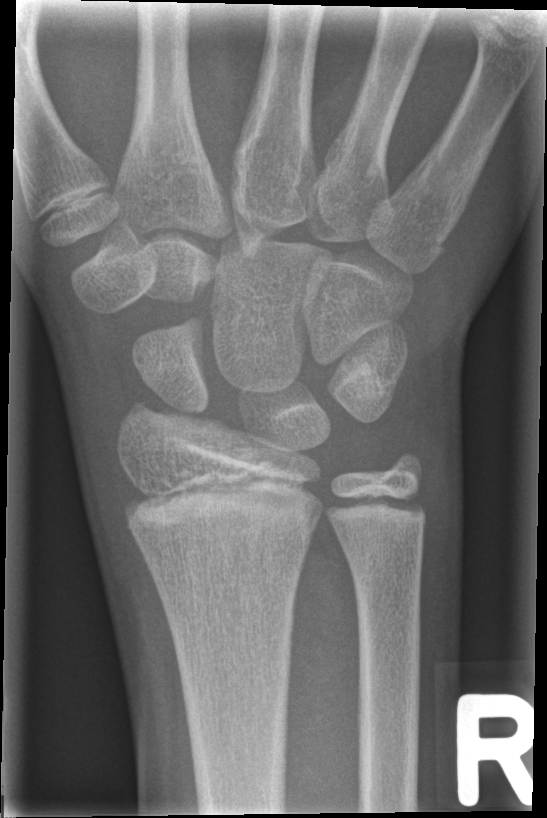 Posteroanterior projection | Rt wrist X-ray | 12.3-year-old male
Q: Fracture present?
A: No fracture annotation